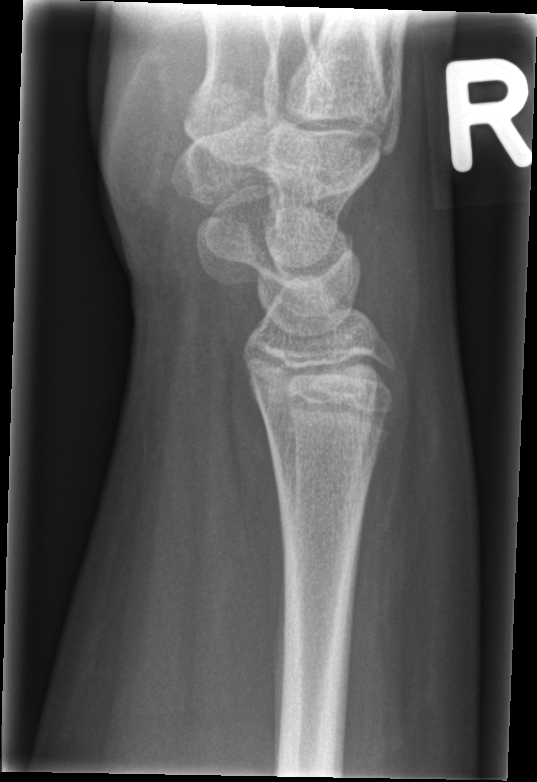 Rt pediatric wrist radiograph | lateral | acquired on Siemens:
fracture: none labeled